Lat · L wrist radiograph · age 12.8 y, female · imaged through cast 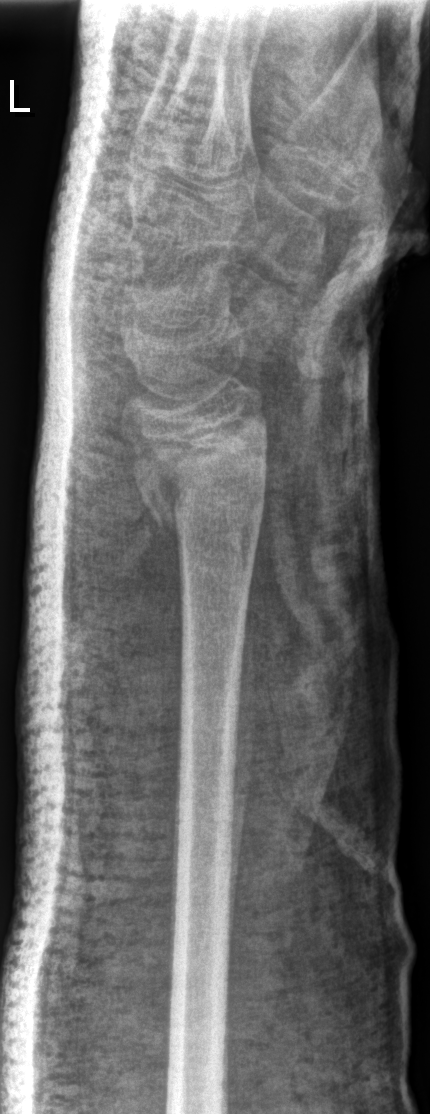
Pixel coordinates, top-left origin, xyxy. Fx: [x1=137, y1=454, x2=272, y2=534]. AO/OTA classification: 23r-M/3.1; 23u-E/7.